Lateral view; Lt wrist plain film; in cast — 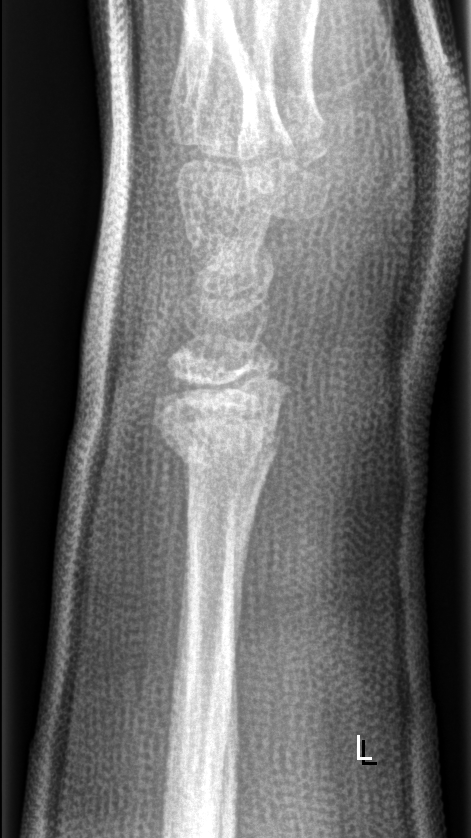 Bounding boxes in image-pixel xyxy.
Fx: 149,379,299,479.